PA; Lt wrist XR; in cast; image 129.3 mm wide; 904x1232:
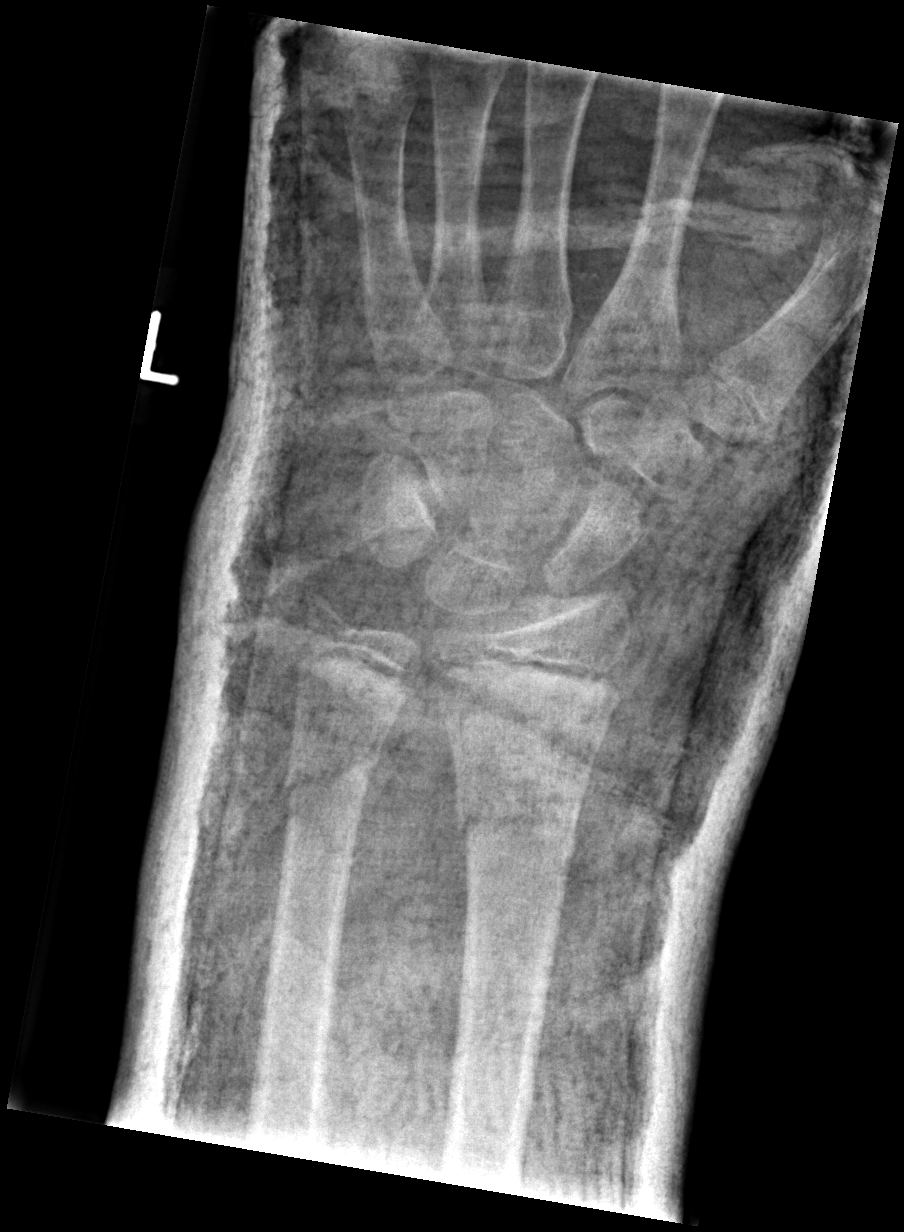

Findings: Fracture: 452 792 584 865 | 277 740 383 811. Fracture classified AO/OTA 23-M/3.1.